Lat projection | left wrist XR | 15.8y F | image 60.5 mm wide

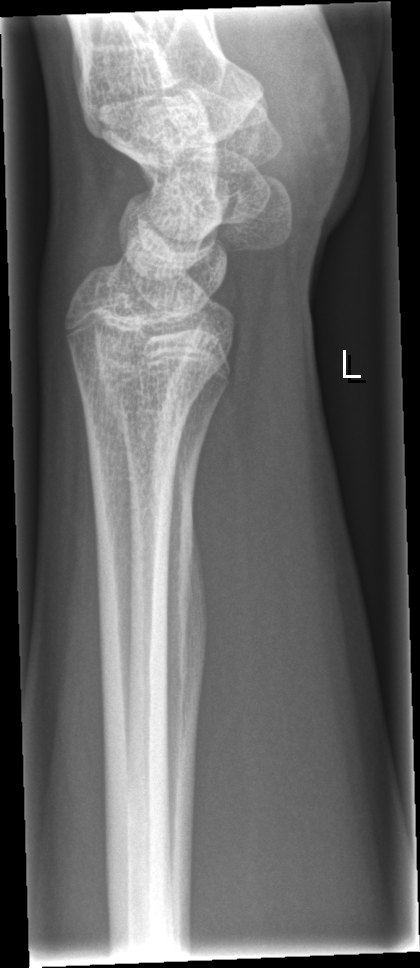

Findings: No fracture labeled.